Lat | L plain radiograph of the wrist —
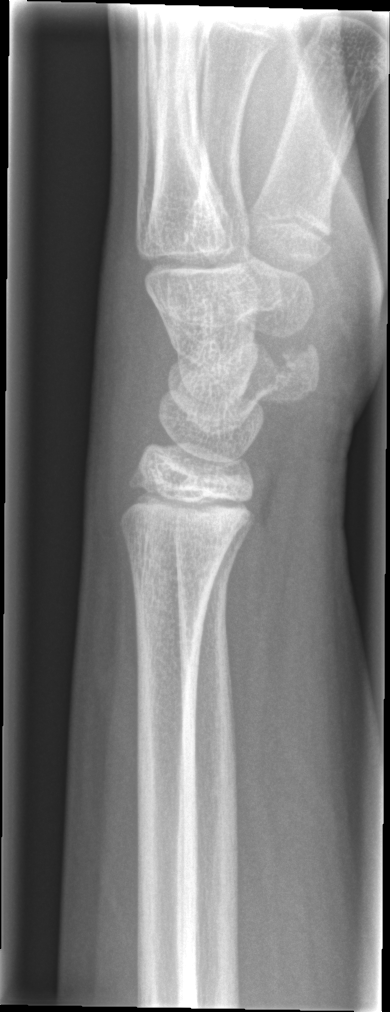 No fracture bounding box.